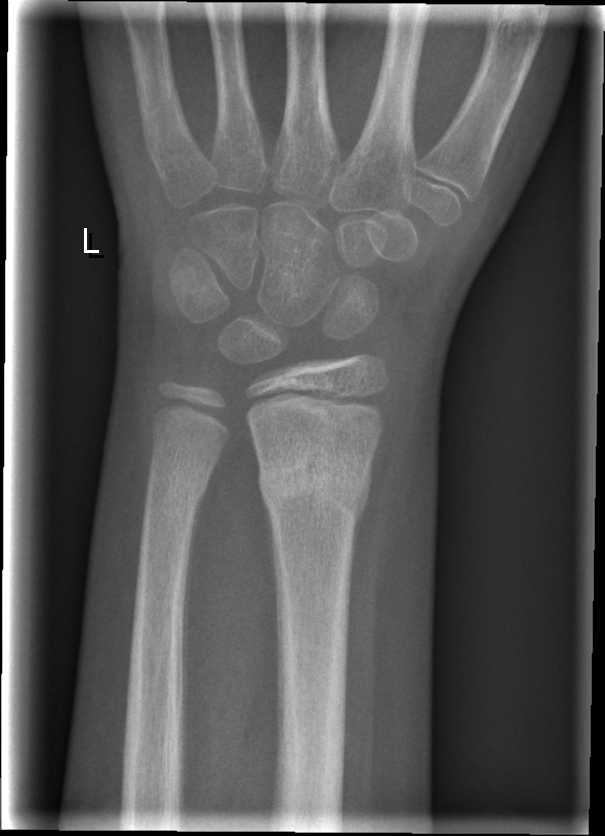
Left wrist plain film; PA/AP projection —
FINDINGS — Osteopenia. Periosteal reaction: (180, 490, 206, 796), (348, 446, 374, 591), (262, 496, 281, 681). Fractures — (254, 441, 375, 527) (143, 456, 214, 503).